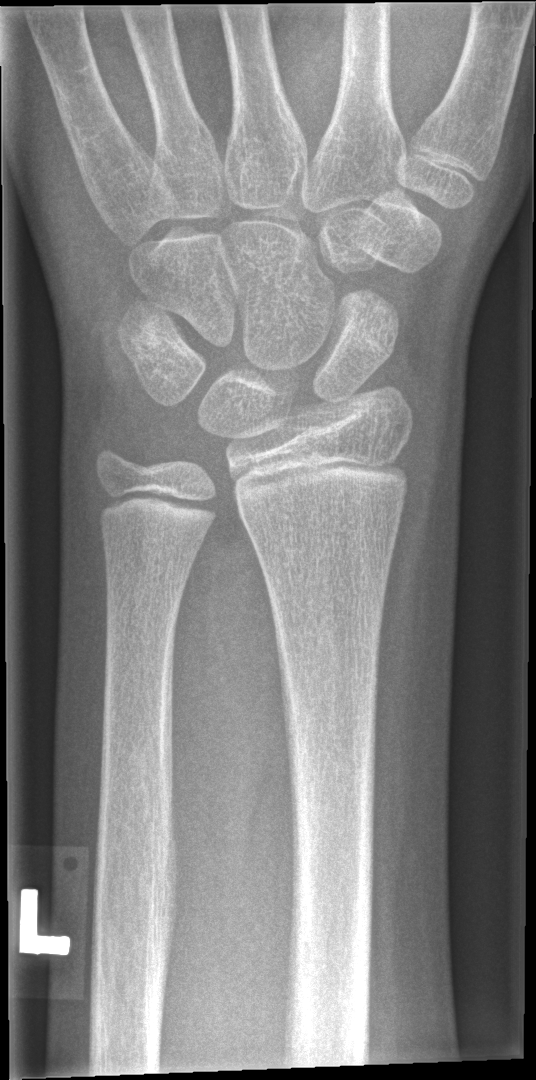

L wrist plain film, AP view, boy, 12.2 yo, acquired on Siemens, 536 x 1080 px —
Fx: none labeled